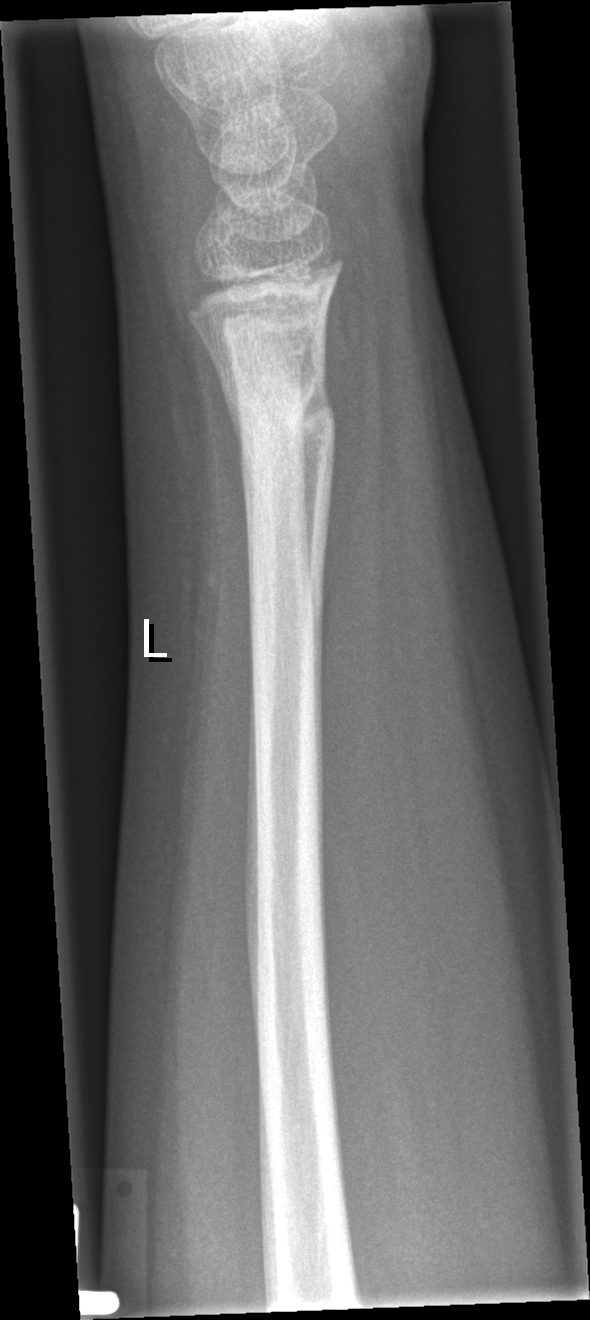 L wrist XR · lat · follow-up · image 85.0 mm wide · 590x1320:
One fracture at (left=233, top=375, right=341, bottom=479).
Reduced bone mineral density.